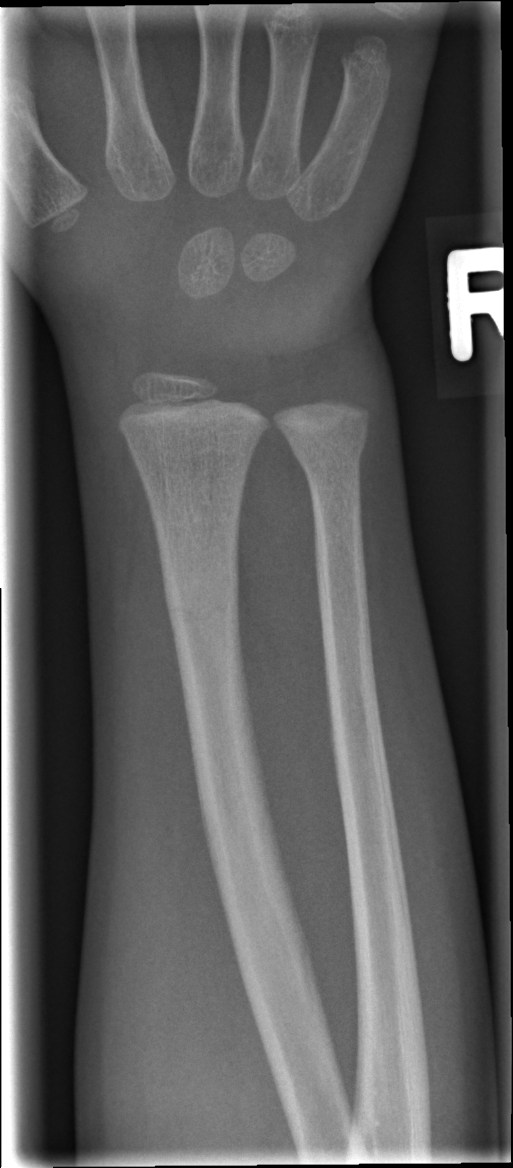 R wrist radiograph · AP projection · boy, 4.1 yo · initial study · image width 73.9 mm · 513 by 1168 pixels —
  # pixel coordinates, top-left origin, xyxy
  fracture: 2 @ <286,423>-<370,476>, <160,584>-<245,635>
  ao: 22r-D/2.1; 23u-M/2.1